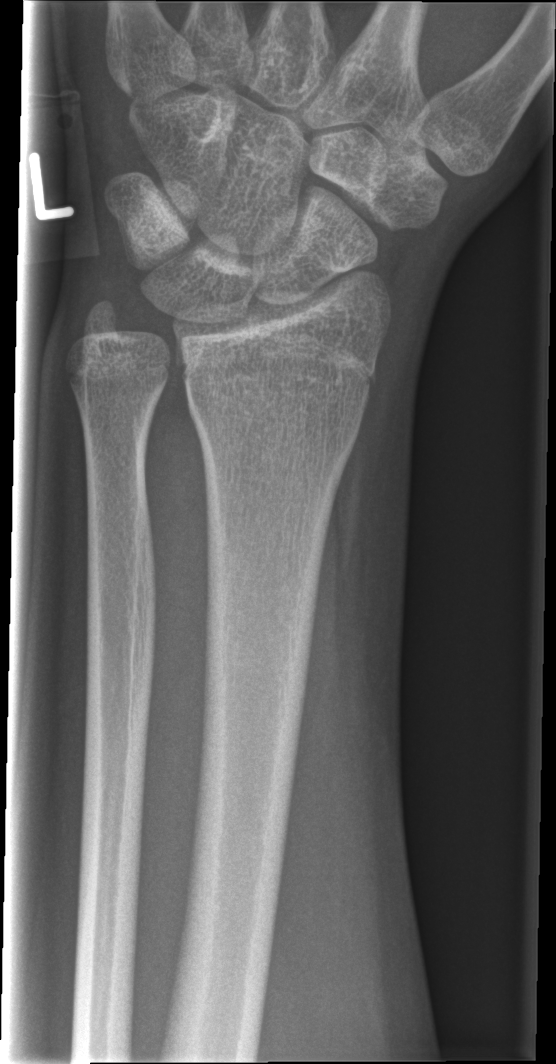

Frontal · L plain radiograph of the wrist · presentation radiograph · equivocal findings · detector: Siemens
  fracture: none labeled